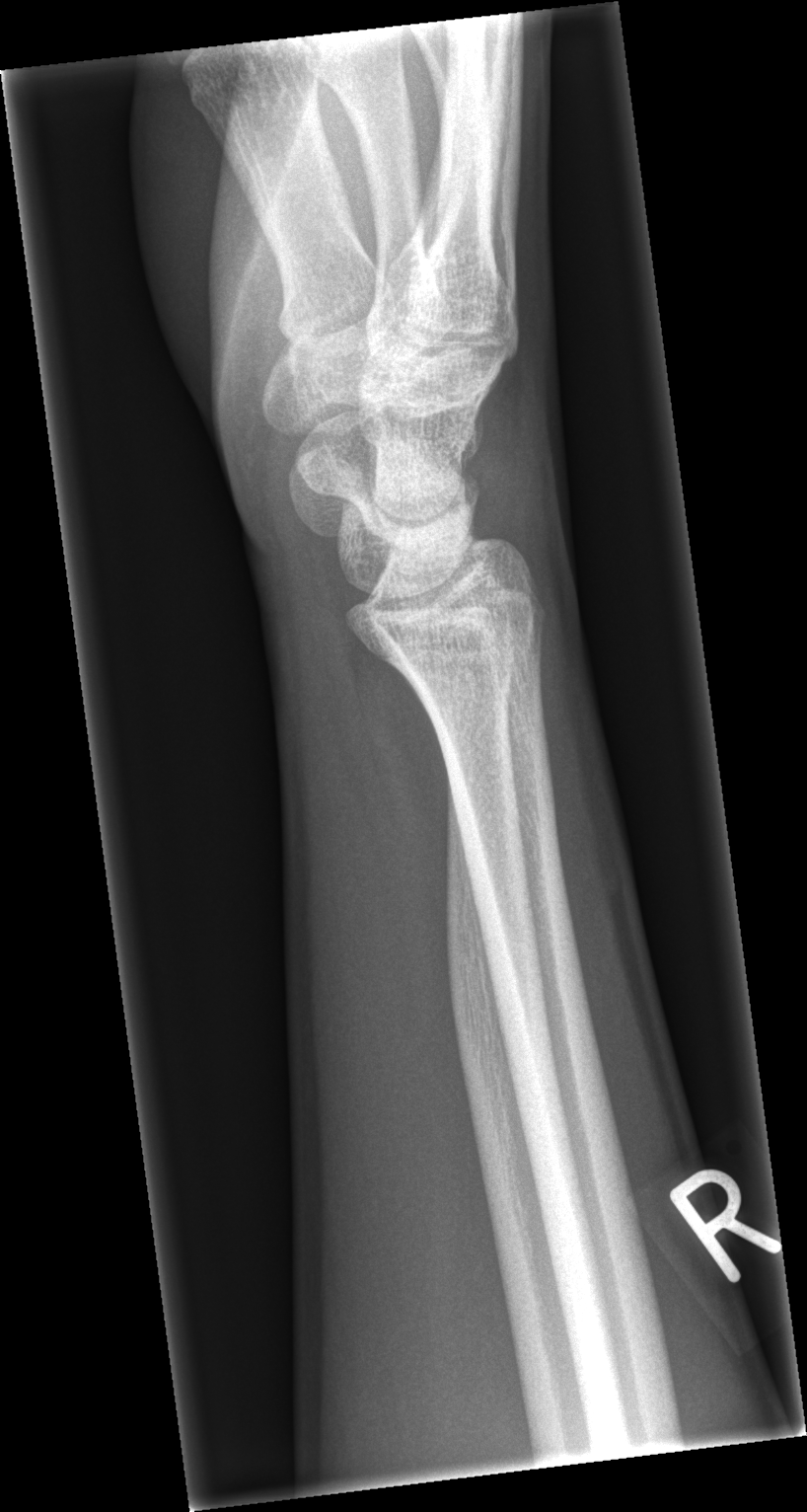 Rt wrist X-ray · lateral projection · 17.2-year-old boy:
No Fx annotated.